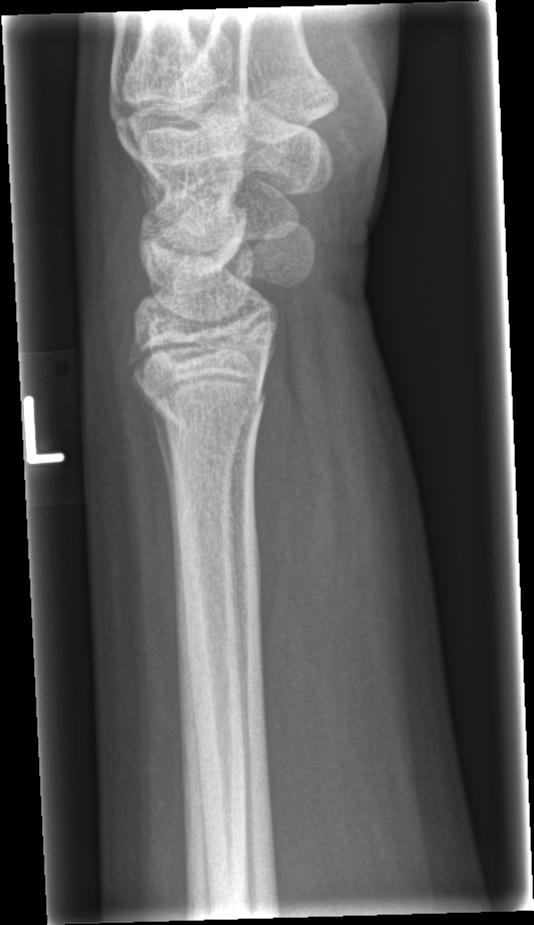 L wrist plain film, lat projection, girl, 13 yo —
soft-tissue swelling = bbox(243, 277, 420, 801)
pronator sign = bbox(250, 349, 312, 638)
Fx = 1 @ bbox(137, 364, 268, 441)